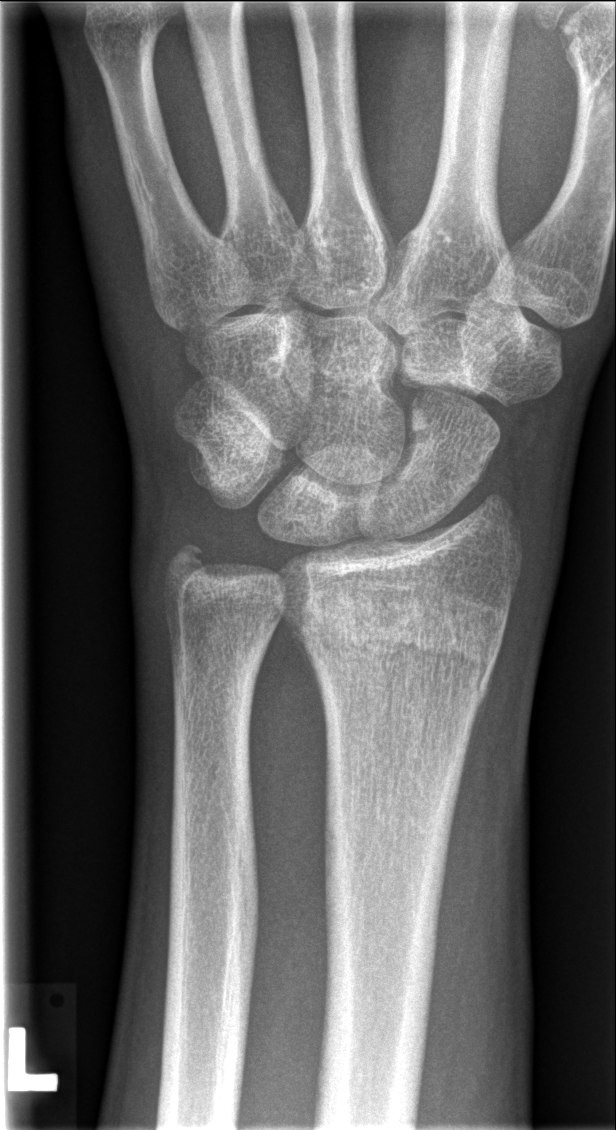 Left pediatric wrist radiograph | posteroanterior view —
(bounding boxes in image-pixel xyxy)
osteopenia: present
bone fracture: 2 @ 299 582 512 694 | 161 534 220 599
AO/OTA: 23r-M/3.1; 23u-E/7